Lt pediatric wrist radiograph | posteroanterior projection | age 13.2 y, boy | cast in situ | 577x1568
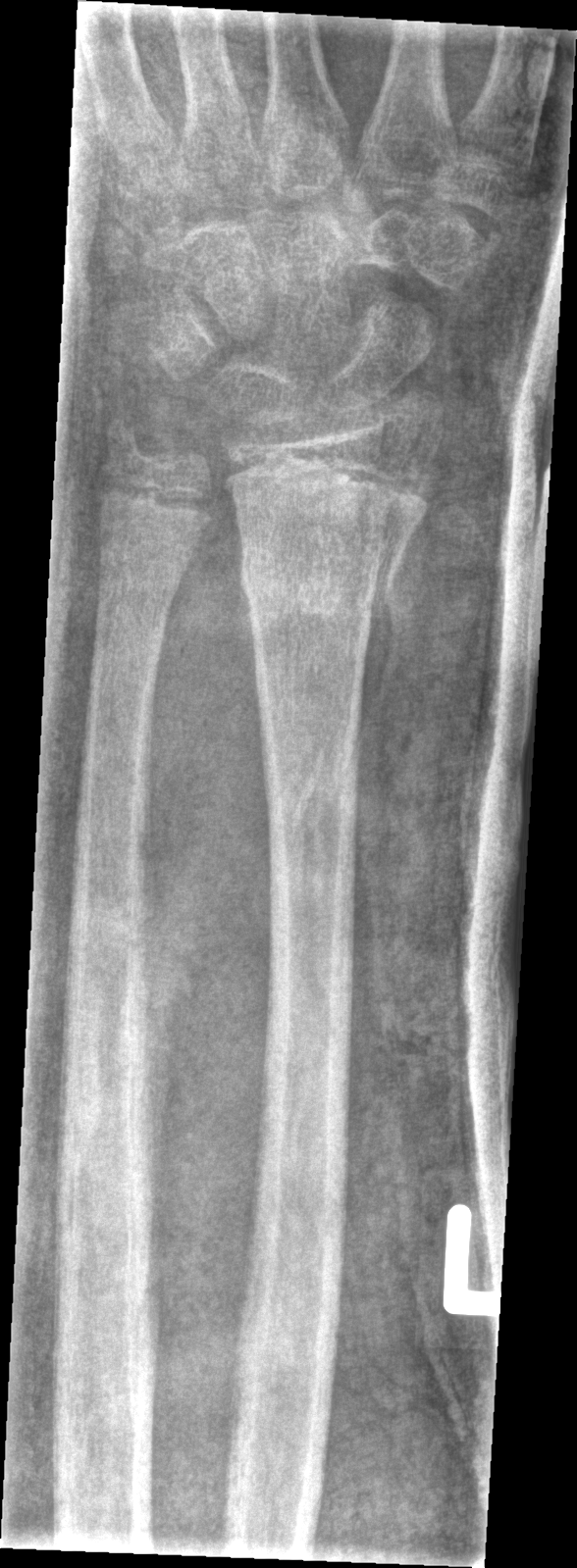 FINDINGS — Bone fracture: 228 457 429 633.